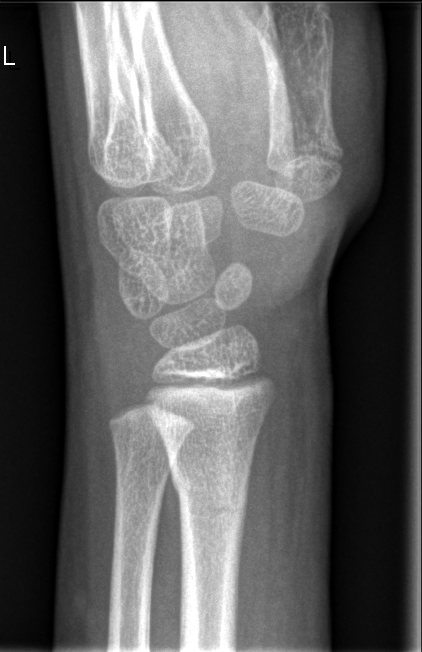

Lateral · left wrist XR · 422 x 652 px:
Pixel coordinates, top-left origin, xyxy. Bone fracture — 167,459,252,528. Fracture classified AO/OTA 23r-M/3.1.